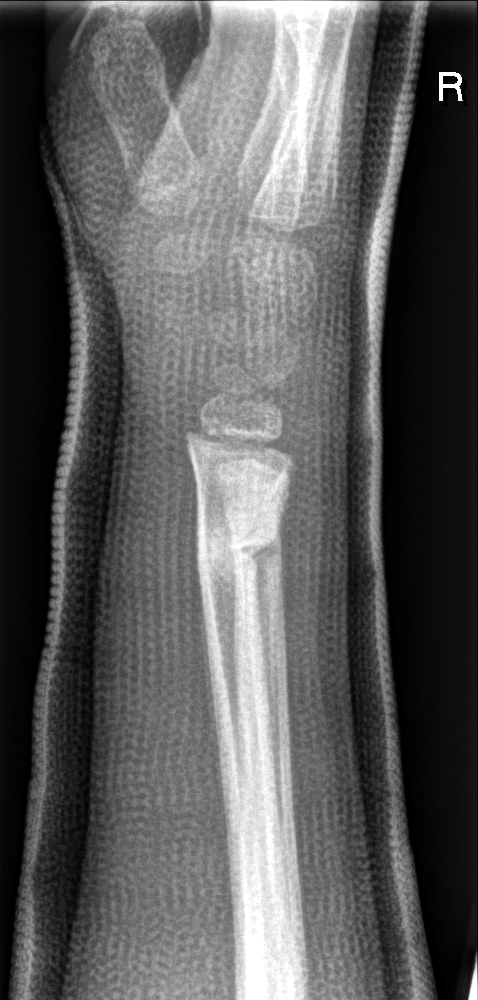

Lateral projection; Rt wrist XR; follow-up; cast in situ; detector: Siemens:
AO classification: 23r-M/3.1; 23u-M/2.1
fracture: 1 @ [x1=189, y1=502, x2=289, y2=596]